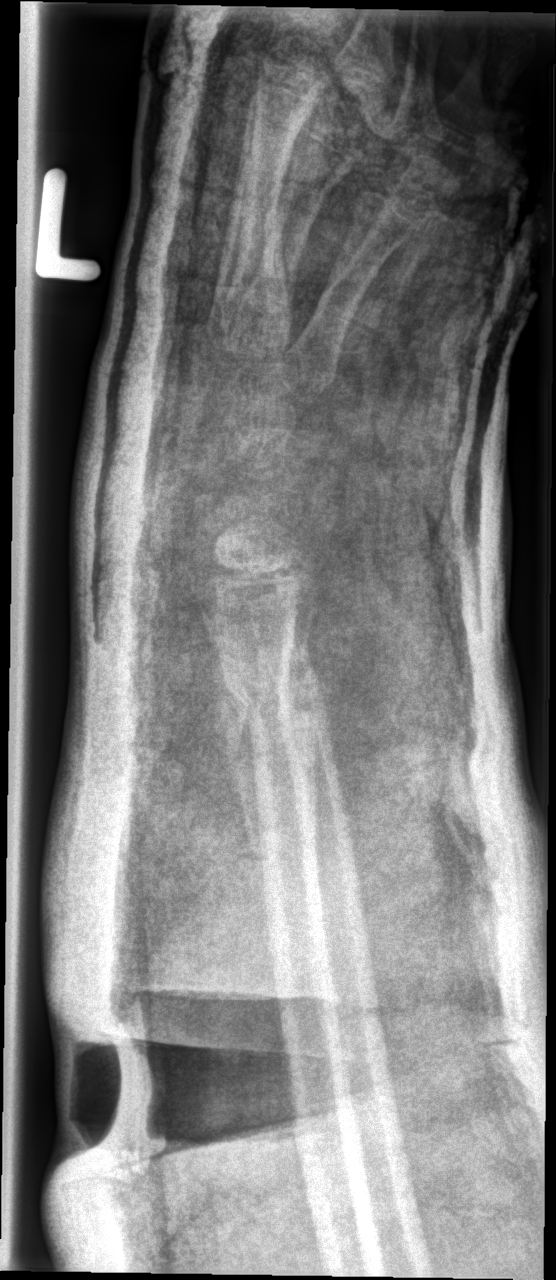

L wrist X-ray; lateral projection; follow-up; image size 556x1280:
• Bounding boxes in image-pixel xyxy.
• Periosteal reaction — [209, 622, 270, 934] [289, 605, 321, 836].
• Bone fracture — [210, 665, 301, 759].